Right wrist radiograph | lateral | 474x1002:
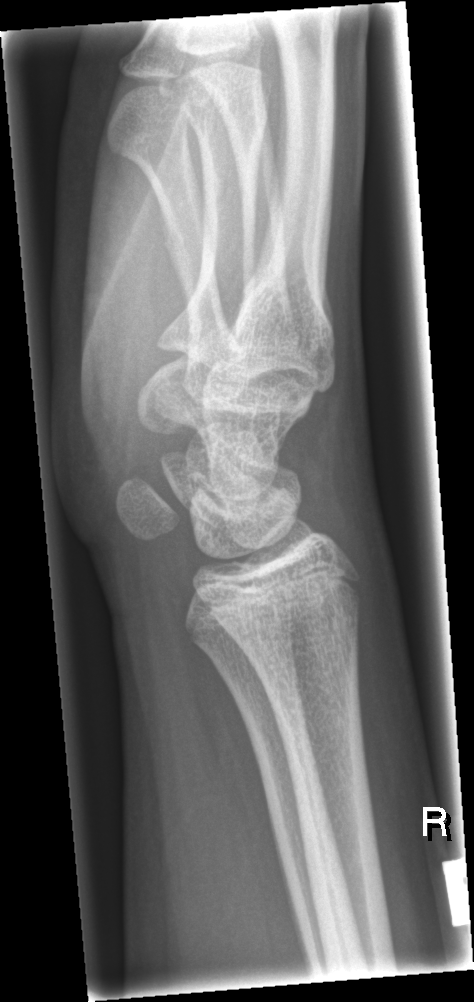

Q: Fracture present?
A: No Fx annotated